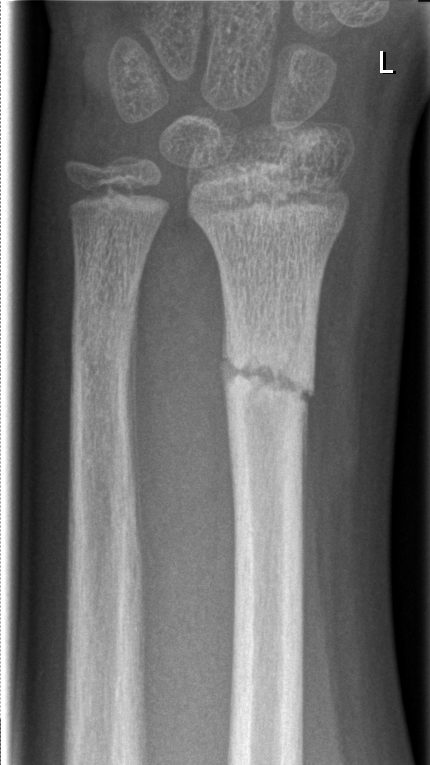 PA/AP · L wrist plain film · follow-up · image size 430x765:
fracture: 2 @ [217, 333, 319, 418], [69, 289, 140, 354]
ao: 23r-M/3.1; 23u-M/2.1
osteopenia: present
periostealreaction: 2 @ [125, 289, 144, 579], [219, 295, 239, 400]